Rt wrist radiograph, frontal view, male, 13.5 yo, diagnosis uncertain, detector: Siemens —
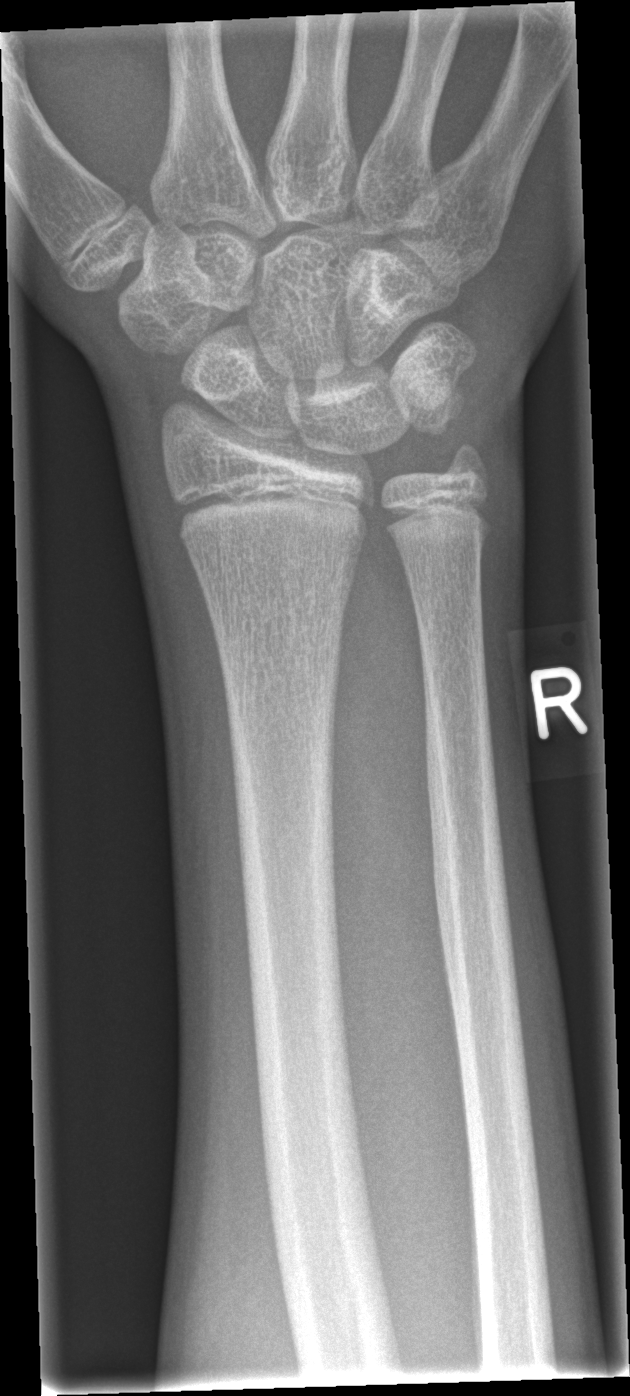 - Fx: none.